Lat view | right wrist radiograph | 6.3y F | in cast —
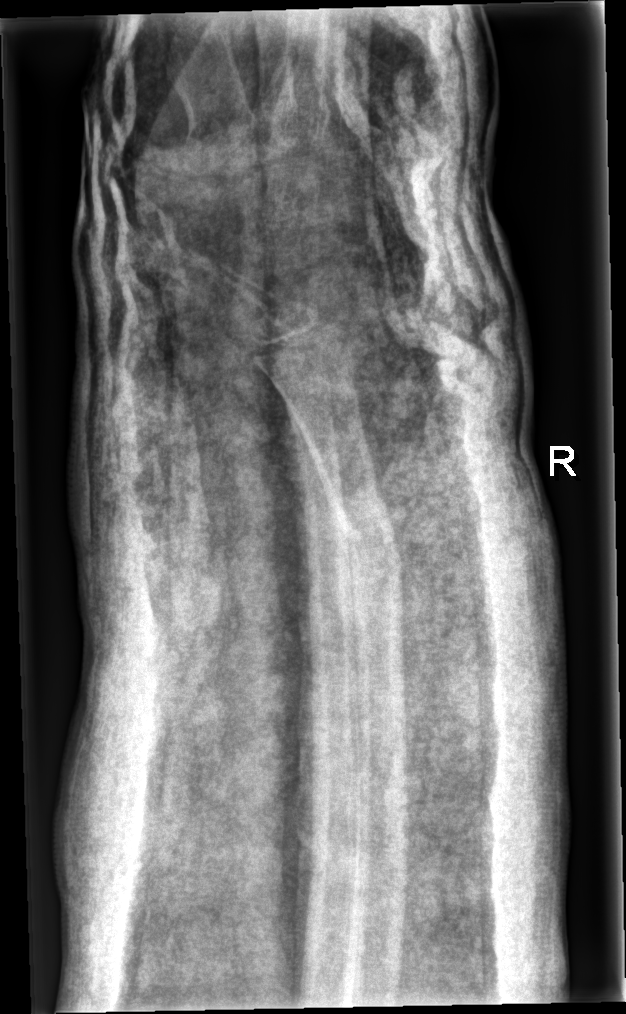

AO/OTA: 22r-D/4.1; 23u-M/2.1
bone fracture: <325,488>-<407,588>